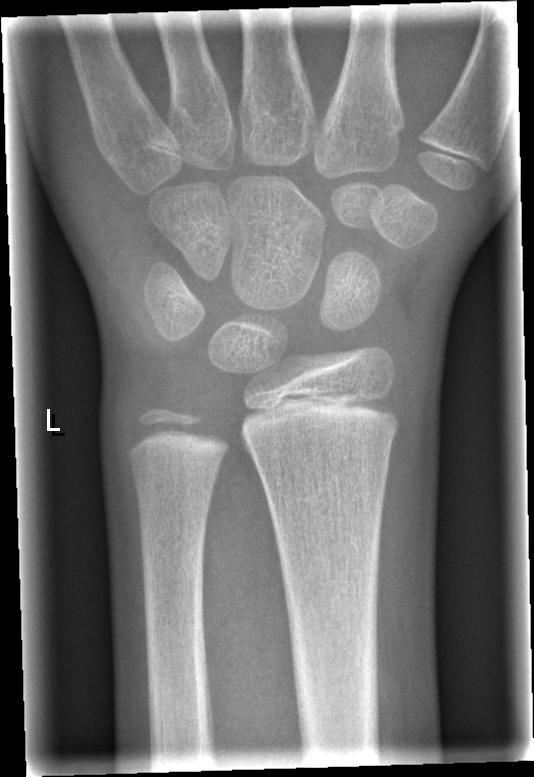 PA; left wrist plain radiograph of the wrist; 8.8-year-old boy
Fracture: none labeled.